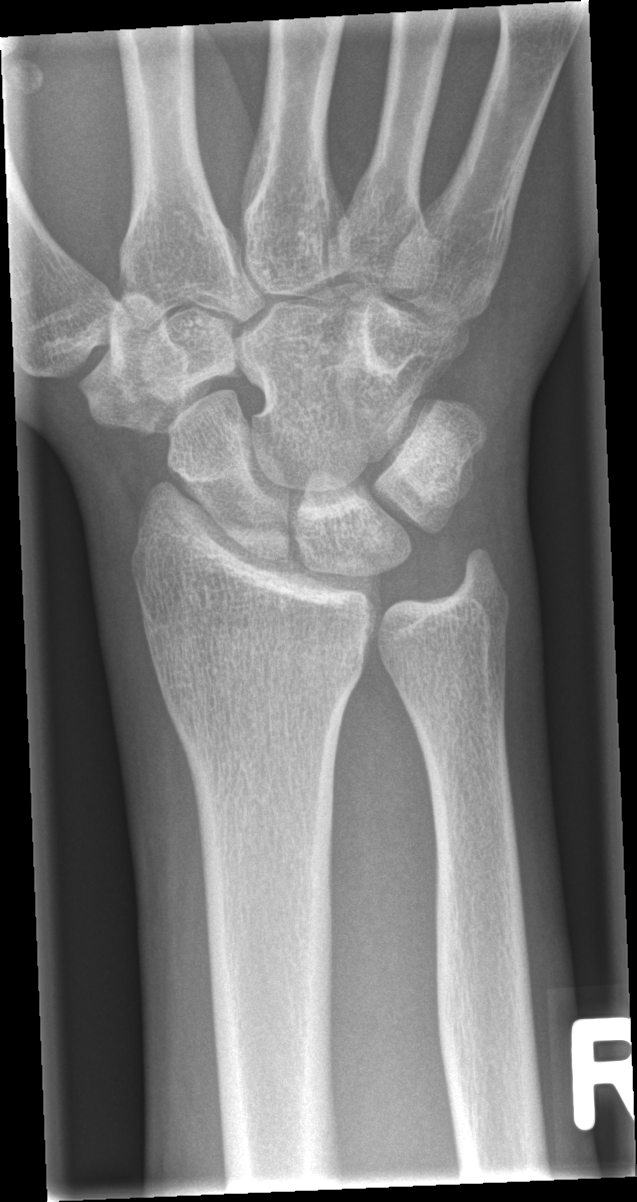

Right wrist X-ray, AP view, index exam, detector: Siemens.
No fracture labeled.